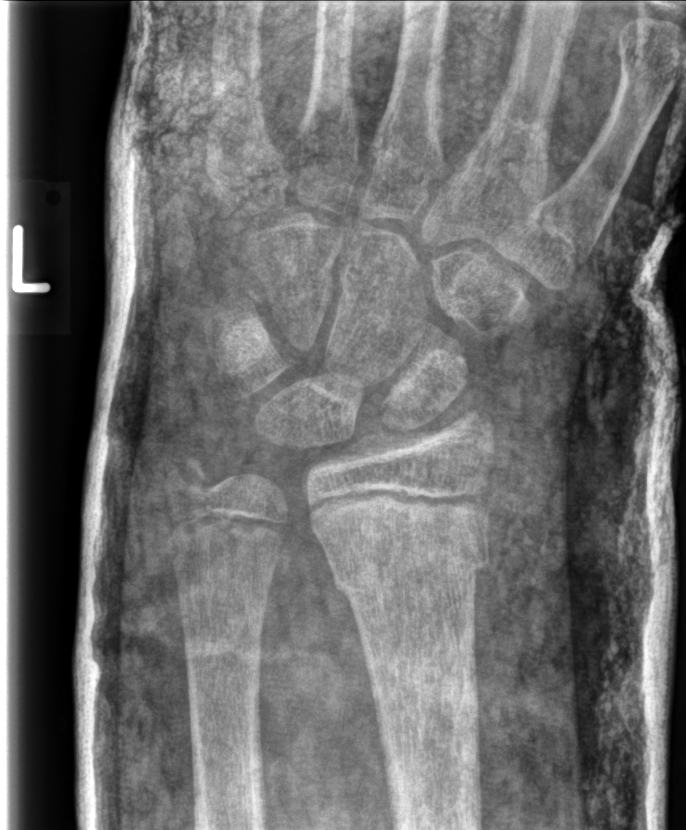

AP | left wrist XR | 12.2y M | cast present:
FINDINGS: AO/OTA classification: 23r-M/3.1; 23u-E/7. Fx — 316,490,493,599; 160,446,214,508.